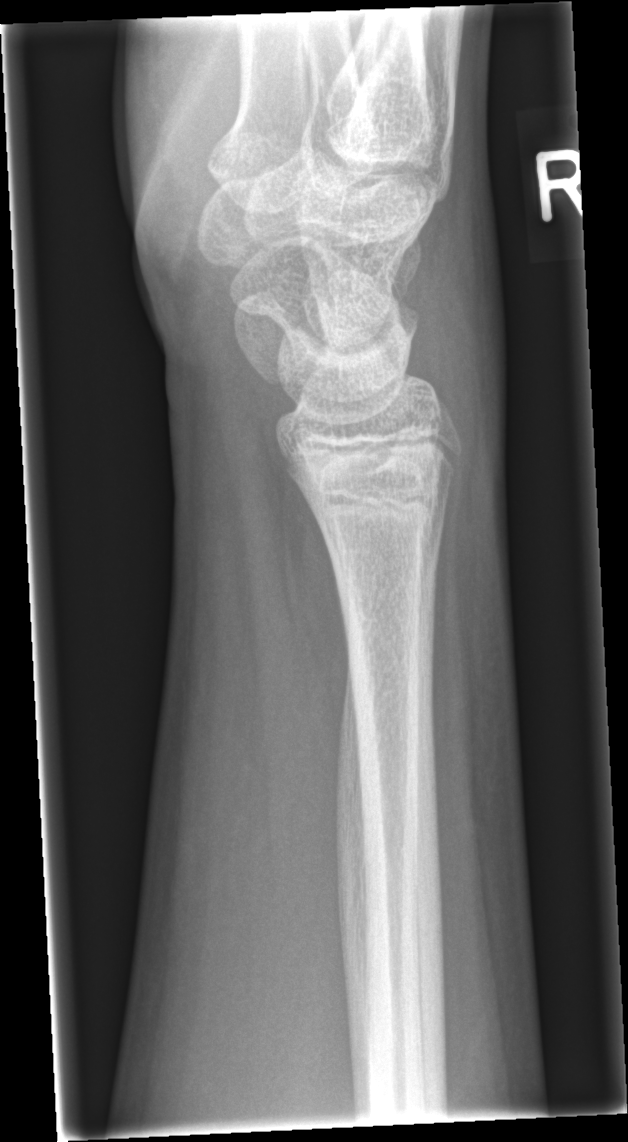
Rt plain radiograph of the wrist; lat projection; detector: Siemens.
bone fracture = none labeled